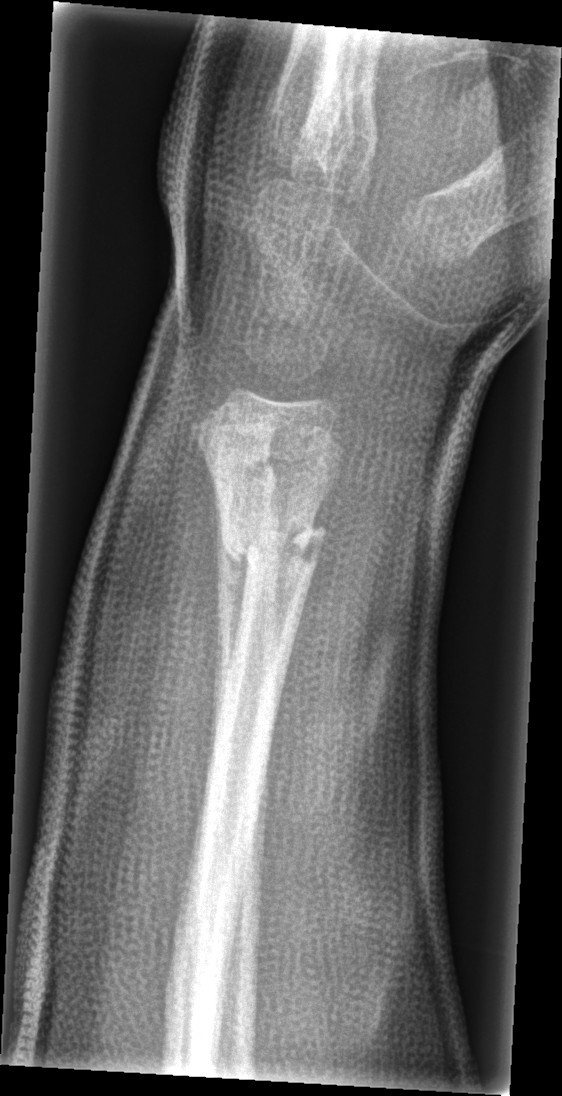 L wrist plain film; lateral view; age 7.2 y, boy; follow-up study; imaged through cast —
{"ao": "23-M/3.1", "fracture": "216,500,330,583\n  203,447,282,506"}